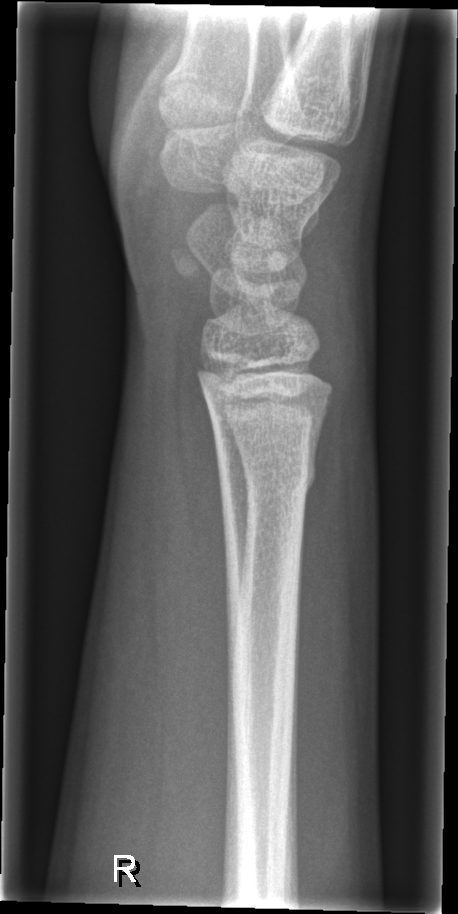 Right wrist plain film · lat view · 11.1y M.
- Pixel coordinates, top-left origin, xyxy.
- One Fx at bbox(216, 447, 320, 505).
- Fracture classified AO/OTA 23r-M/2.1.